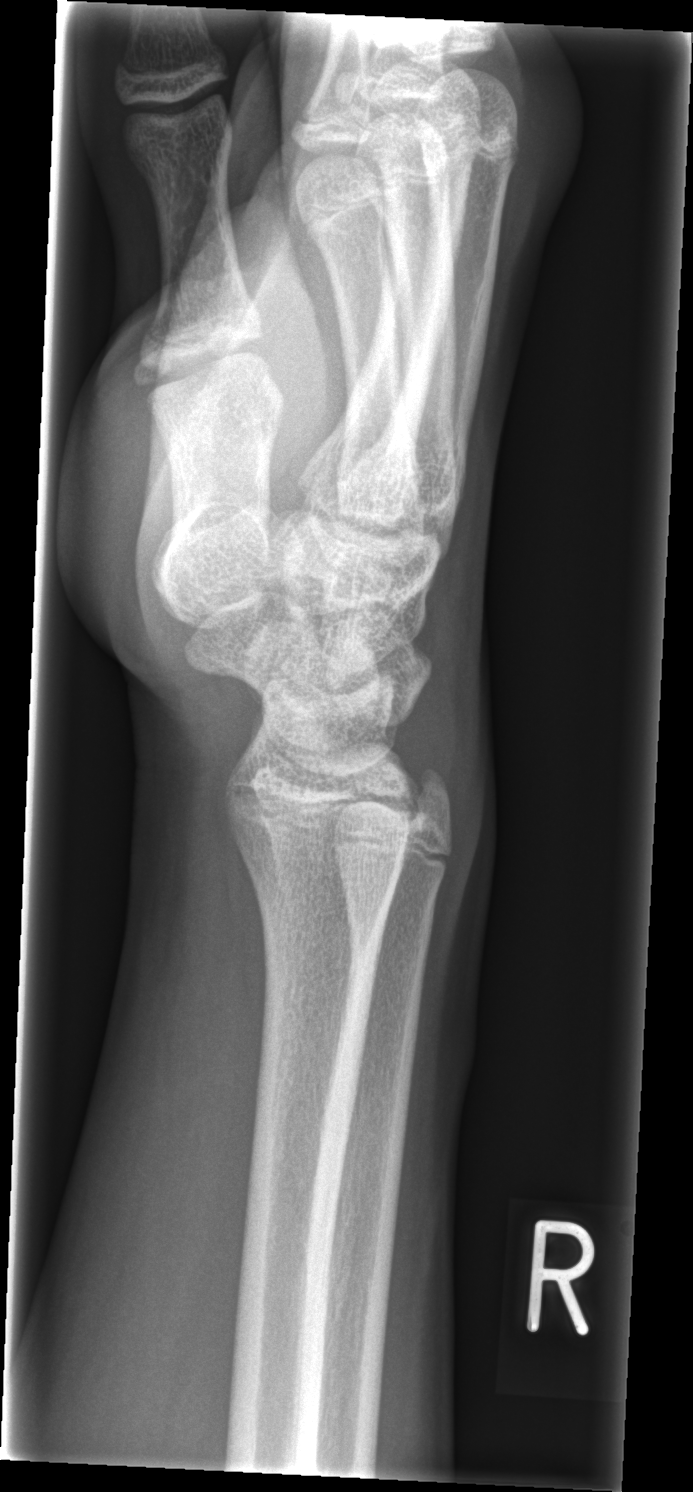 Lat | Rt wrist XR | 17.1y M:
FINDINGS: (boxes as x1,y1,x2,y2 (top-left / bottom-right, pixel units)) One Fx at [398, 760, 461, 834].